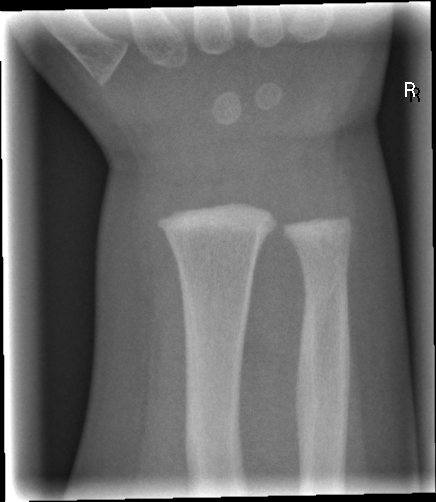 R wrist radiograph | PA projection —
  fracture: none labeled